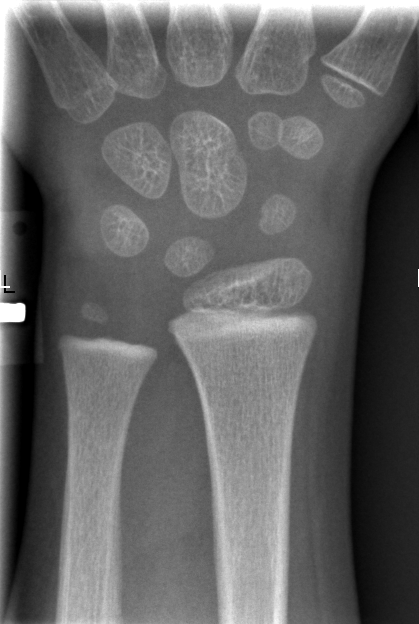 Left wrist radiograph, PA/AP projection, image 60.3 mm wide
bone fracture: none labeled